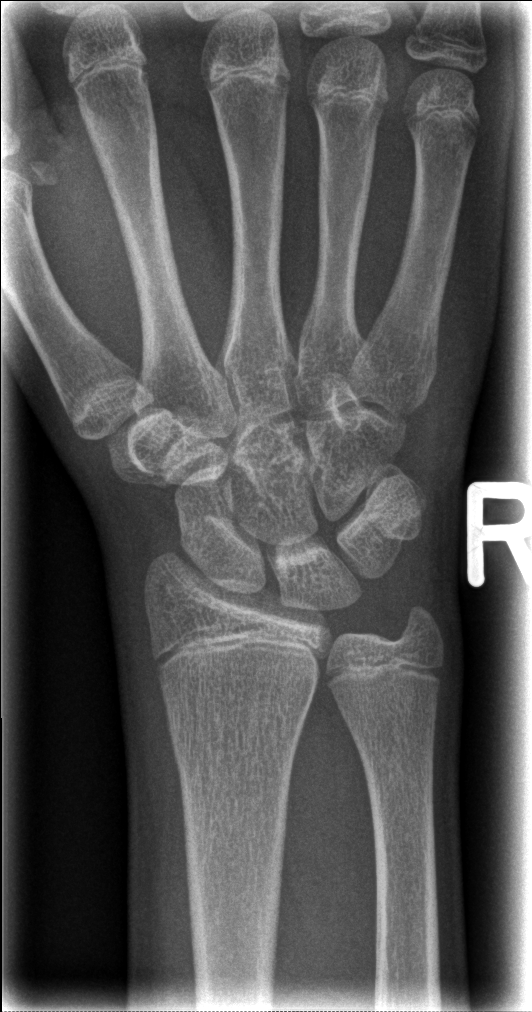

Right wrist pediatric wrist radiograph; frontal view; pediatric patient (girl, age 11.8); detector: Siemens
Q: Is there a fracture?
A: No Fx annotated